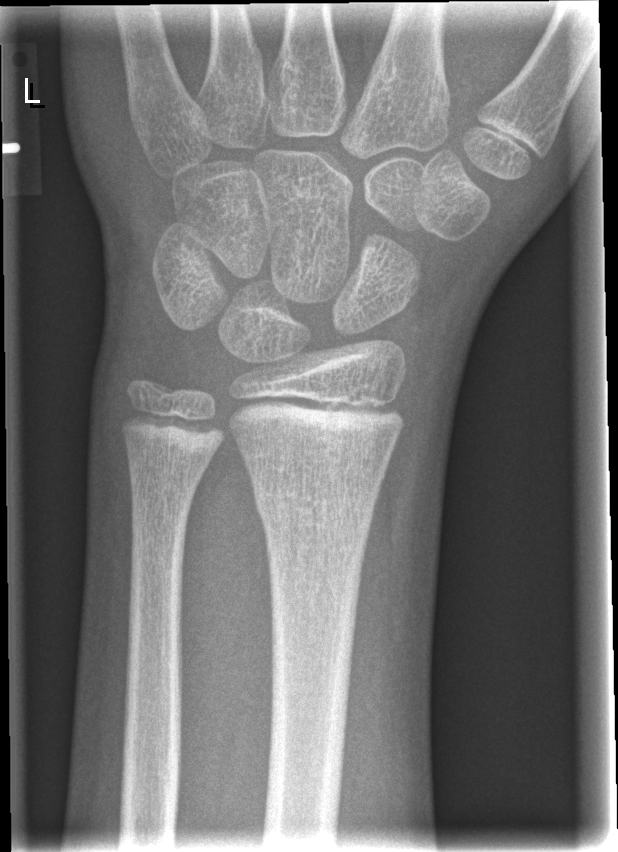 Left wrist pediatric wrist radiograph | PA:
FINDINGS — Fx identified at 249 479 374 540. AO/OTA classification: 23r-M/2.1.